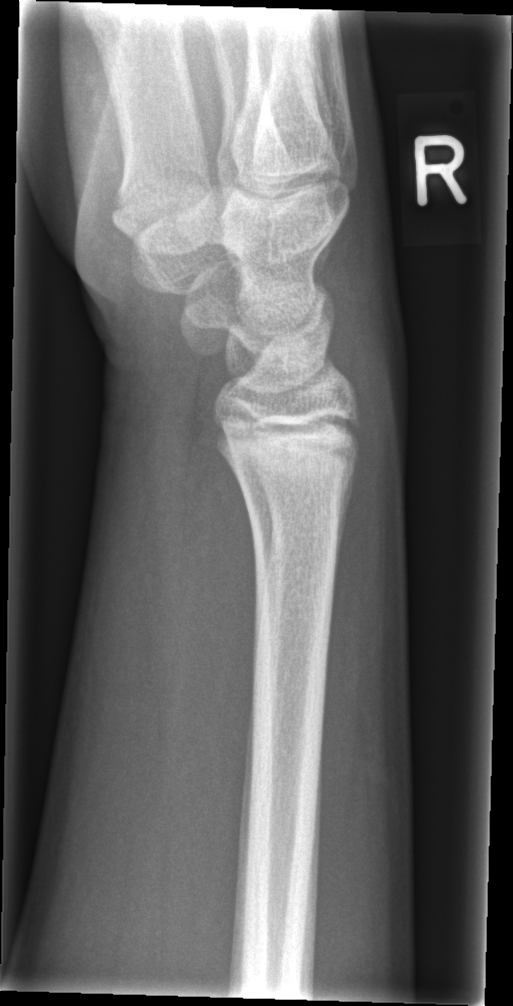 Rt pediatric wrist radiograph; lat —
Positive pronator fat-pad sign — bbox(169, 456, 263, 837). No fracture labeled.